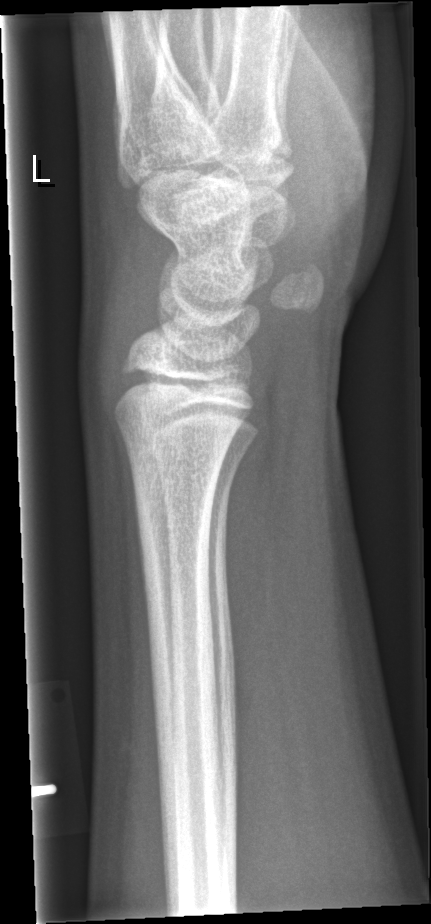 Left wrist plain film · lat view · 12.6y F · initial study · image width 62.1 mm · 431x924.
FINDINGS: No fracture annotation.